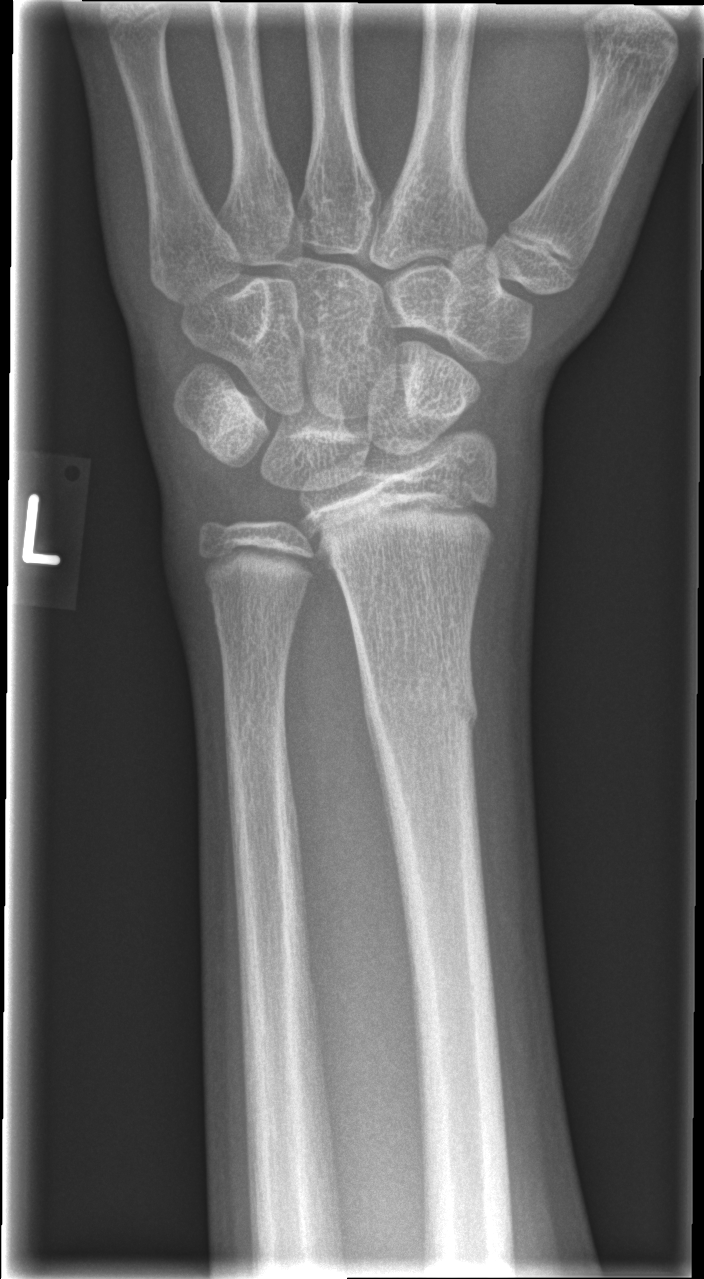

Frontal view · left wrist X-ray · 704 by 1279 pixels
Bone fracture: [361, 664, 483, 761].